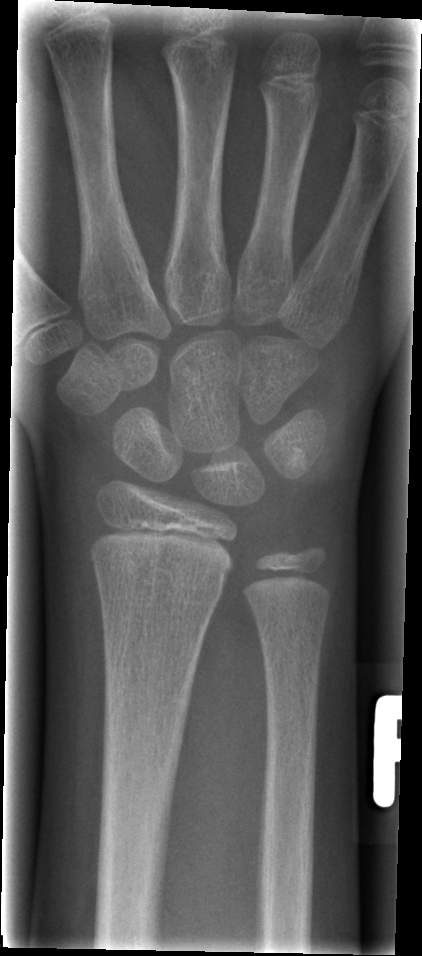

Posteroanterior projection · Rt wrist X-ray · 8.6-year-old girl · index exam · 422 x 956 px
Q: Any fracture seen?
A: Fracture present but not clearly seen in this view
Q: What is the AO/OTA classification?
A: Fracture classified AO/OTA 23r-M/2.1